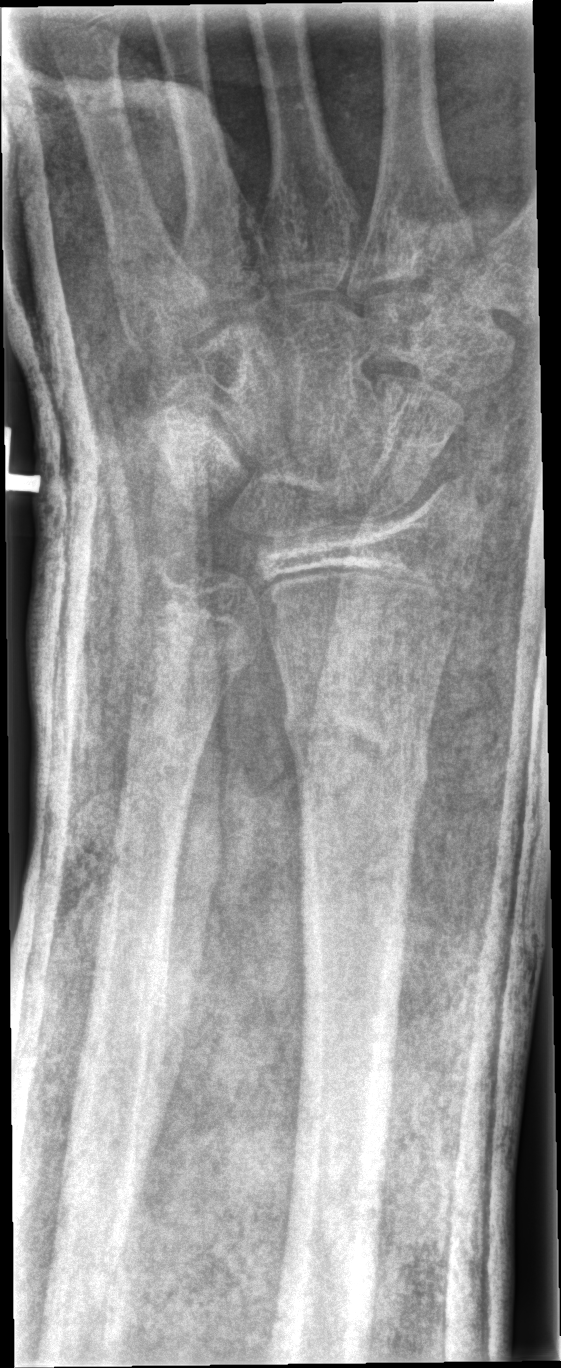

Posteroanterior · Lt pediatric wrist radiograph · pediatric patient (boy, age 14) · subsequent exam · detector: Siemens —
FINDINGS: (boxes as x1,y1,x2,y2 (top-left / bottom-right, pixel units)) One Fx at bbox(277, 688, 433, 814).